Right wrist XR | lateral:
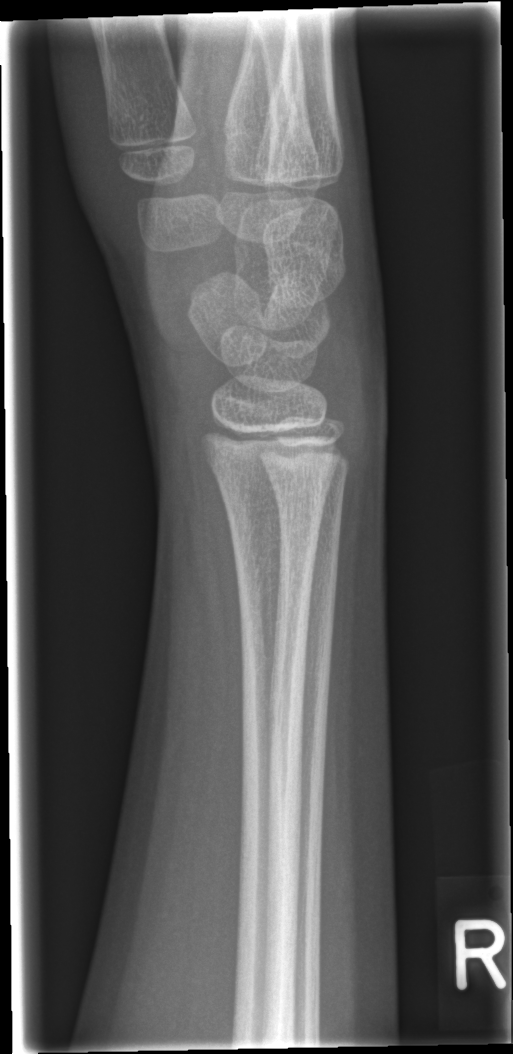 Fx: none labeled